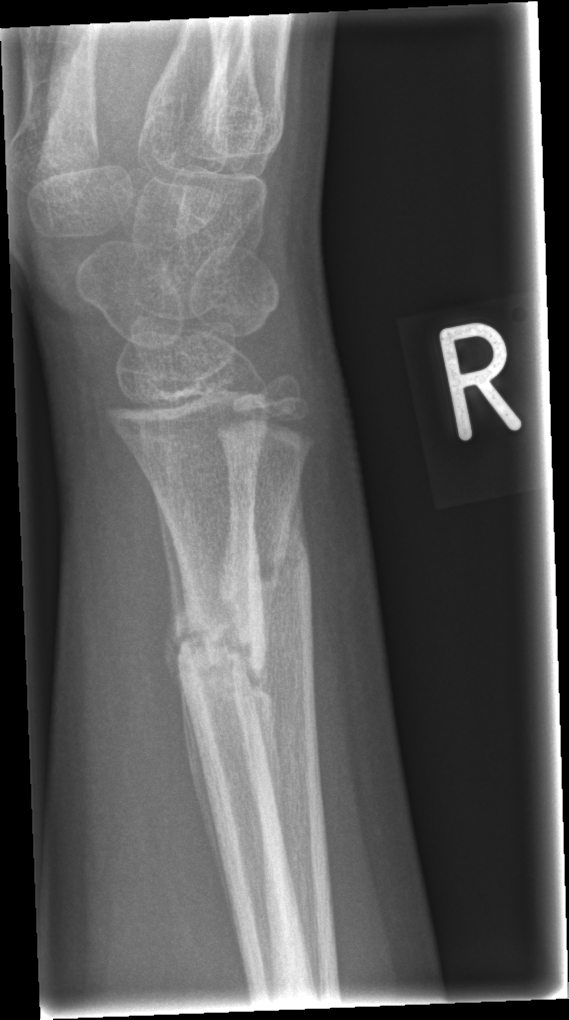

Lat view, right wrist X-ray.
• AO/OTA classification: 23-M/3.1.
• Two Fx at 168,576,283,712
  217,535,321,645.
• Osteopenic.
• Periosteal new bone identified at 179,676,235,934; 243,646,286,844; 152,489,194,688.